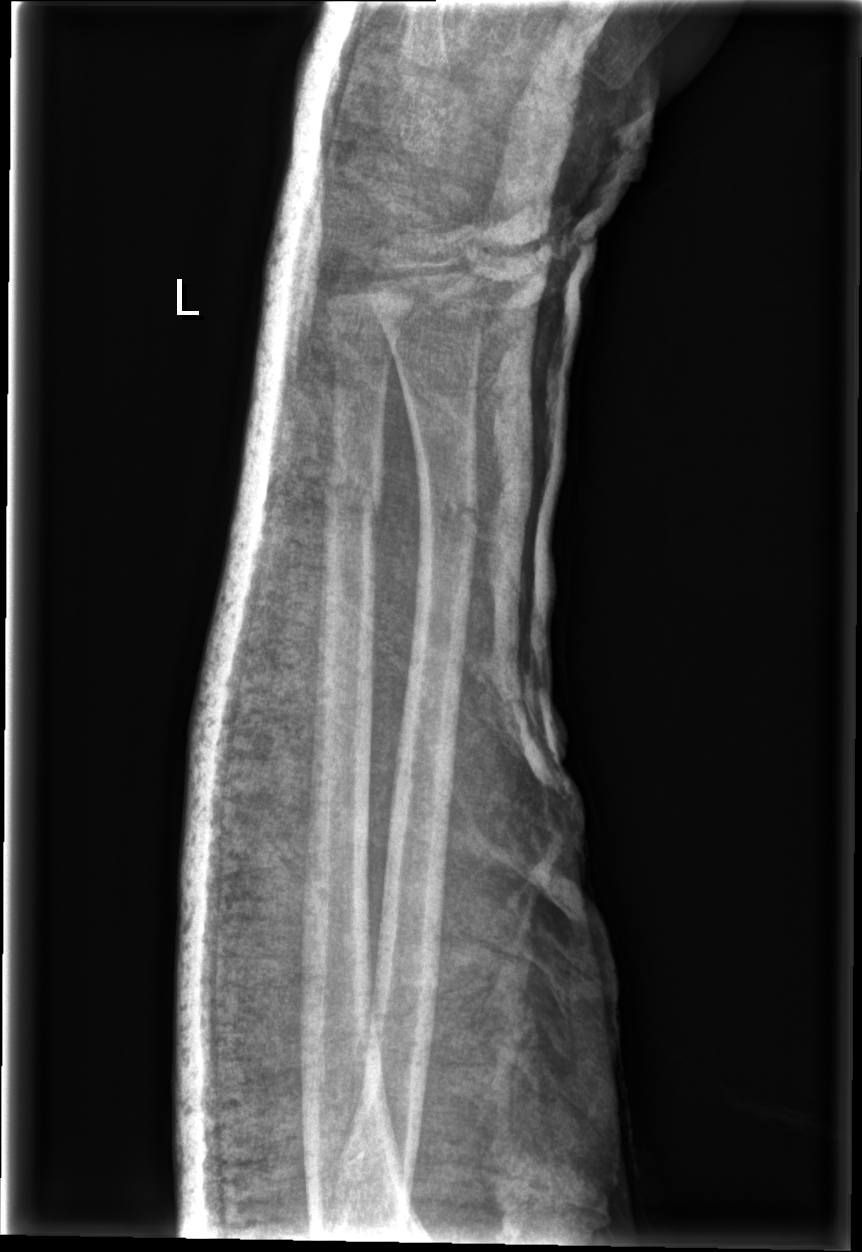 Lateral projection | L plain radiograph of the wrist | image size 862x1252:
* Fracture classified AO/OTA 22-D/2.1.
* Fracture: (318, 467, 386, 521) (414, 492, 481, 536).